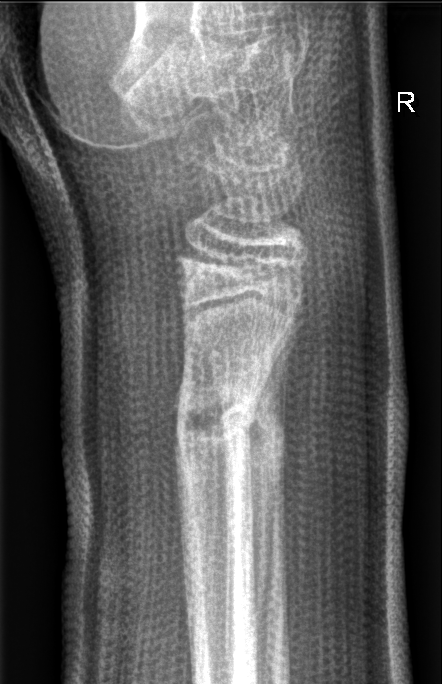
Right wrist radiograph | lat view | follow-up study | in cast —
• One periosteal reaction at 246,310,299,641.
• AO code 23r-M/3.1; 23u-E/7.
• Fx identified at 170,381,265,469.